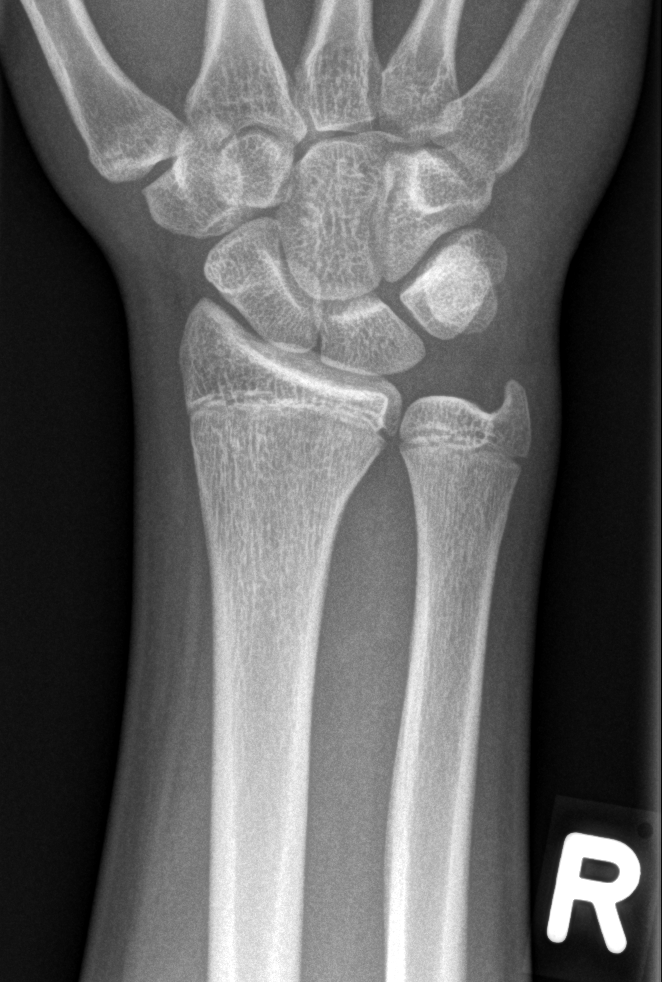 Posteroanterior | right plain radiograph of the wrist | 15.3y M | image size 662x982
{"fracture": "none labeled"}